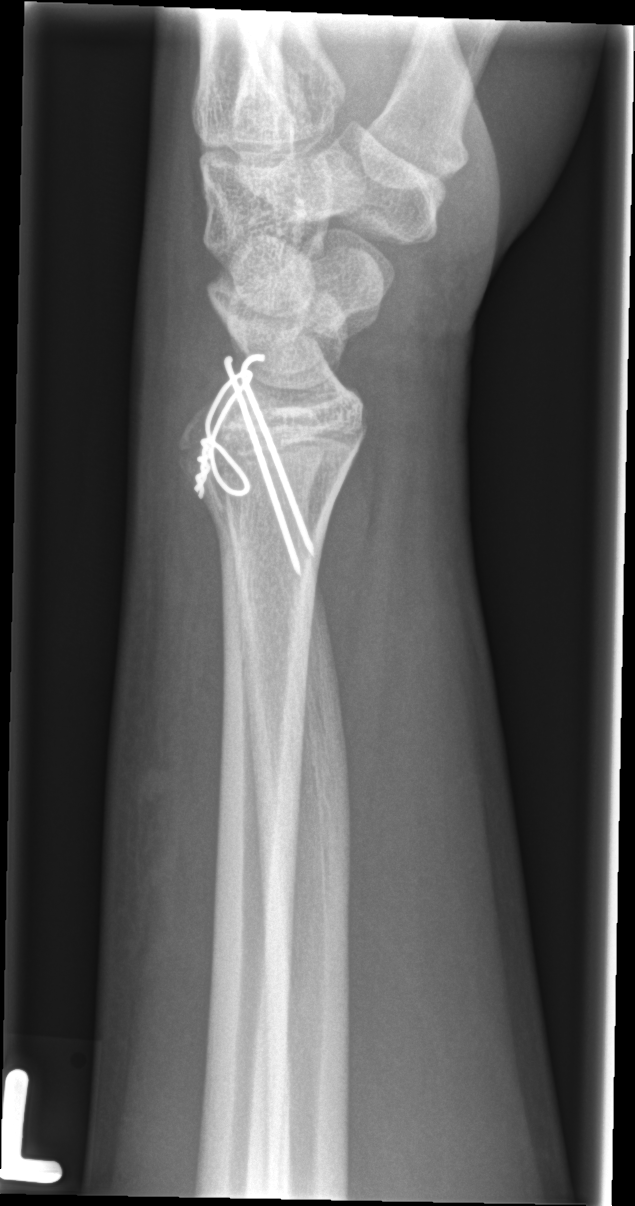

L wrist radiograph; lateral projection; 635 x 1206 px
Q: Is there any metallic hardware?
A: Hardware identified at 189,351,318,581
Q: Any fracture seen?
A: Fx identified at 172,446,346,546